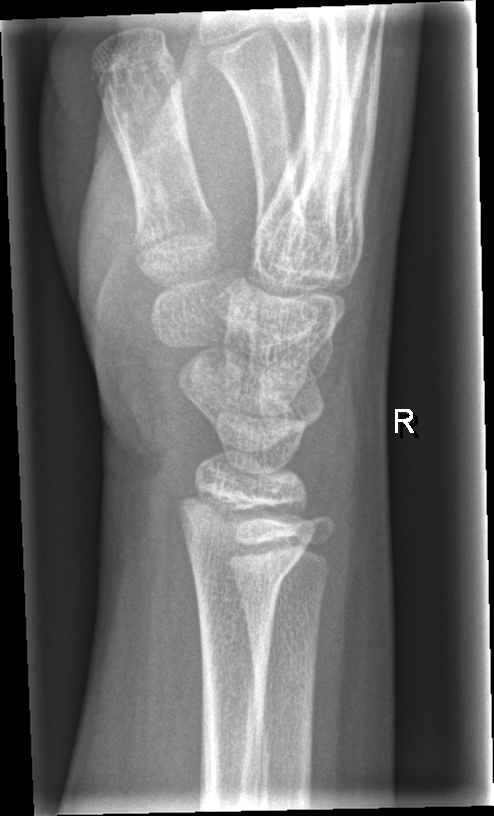
Right wrist XR · lateral · acquired on Siemens · 494x816.
(bounding boxes in image-pixel xyxy)
Bone fracture = bbox(184, 546, 306, 605)
AO/OTA = 23r-M/2.1